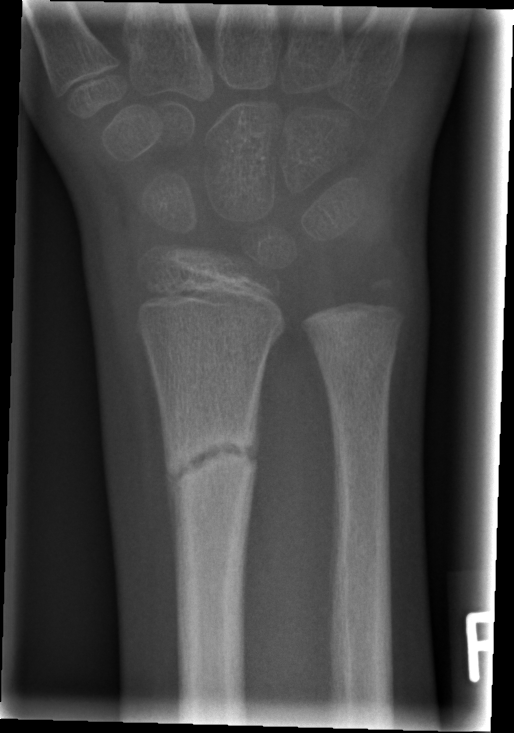

PA; Rt wrist radiograph; subsequent exam; Siemens; 74.0 mm image width; 514 x 733 px:
(pixel coordinates, top-left origin, xyxy)
Bone fracture = 2 @ (left=161, top=425, right=265, bottom=497), (left=310, top=331, right=403, bottom=389)